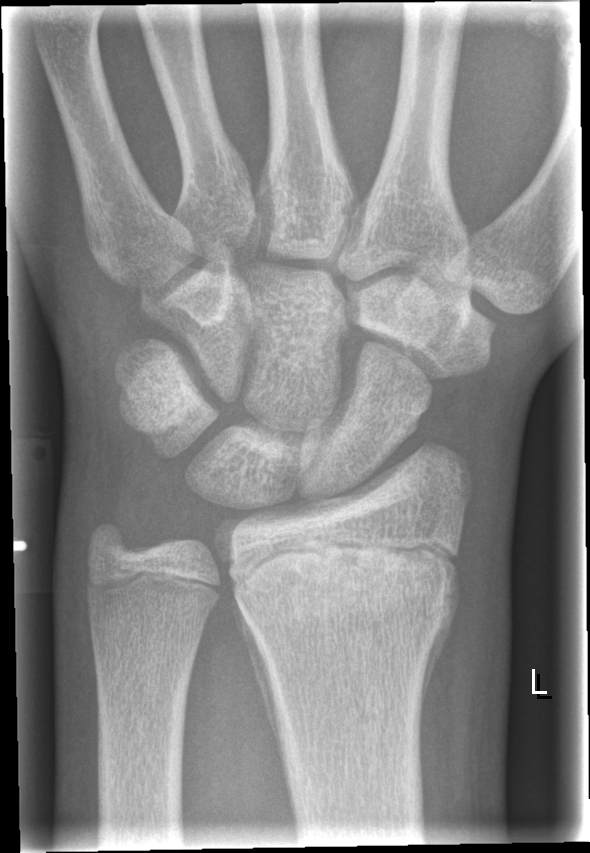

PA, left wrist radiograph, subsequent exam, acquired on Siemens, 590 by 853 pixels.
FINDINGS — (bounding boxes in image-pixel xyxy) Periosteal new bone — [x1=232, y1=577, x2=298, y2=825], [x1=416, y1=581, x2=459, y2=725]. One Fx at [x1=225, y1=525, x2=464, y2=661]. Osteopenia. Fracture classified AO/OTA 23r-E/2.1.